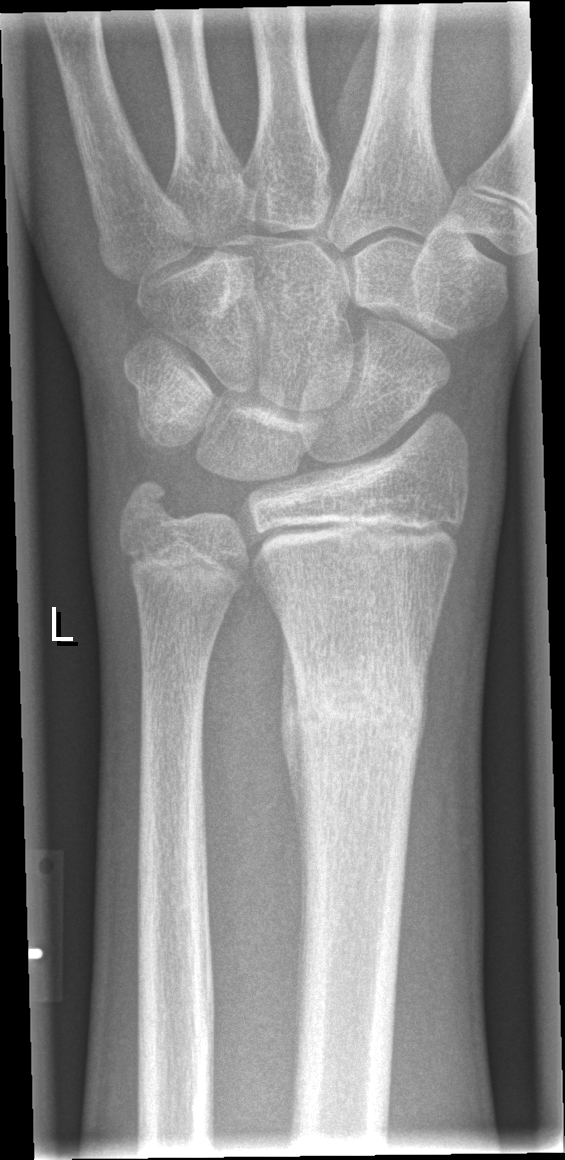

PA/AP view; left wrist plain film; 13.9y M.
* Bounding boxes in image-pixel xyxy.
* Periosteal thickening: (280, 631, 306, 864) (414, 659, 429, 759).
* Fracture identified at (292, 671, 424, 754), (114, 469, 191, 540).
* Osteopenia.